Lat view, right wrist pediatric wrist radiograph, pediatric patient (male, age 8.3), in cast.
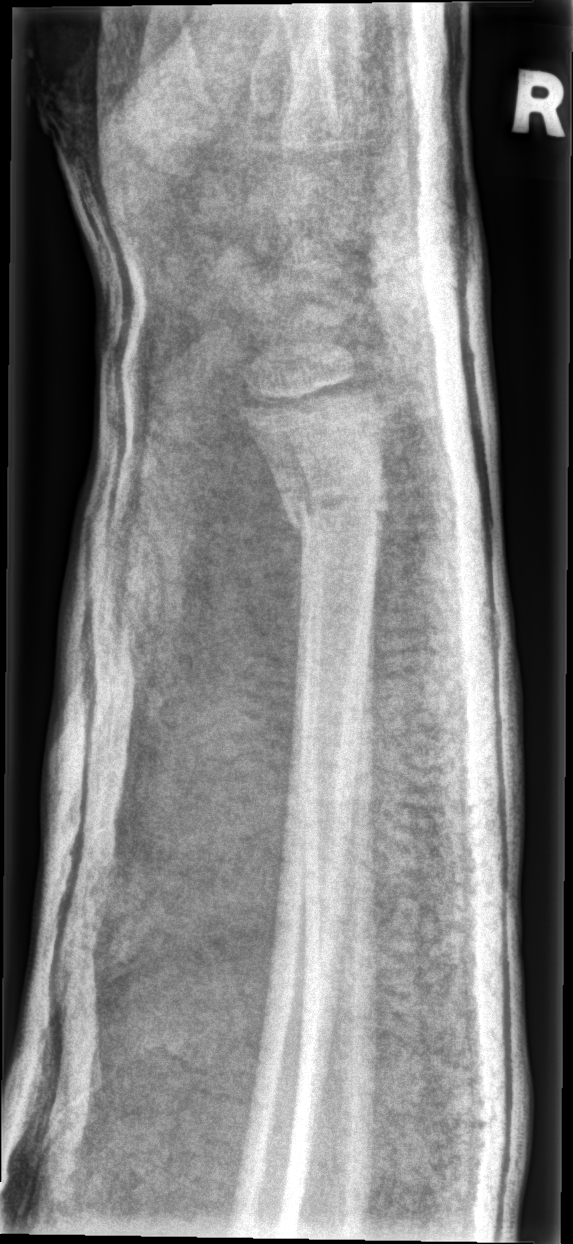
FINDINGS — AO code 23r-M/3.1. Fx identified at (left=285, top=473, right=394, bottom=546).